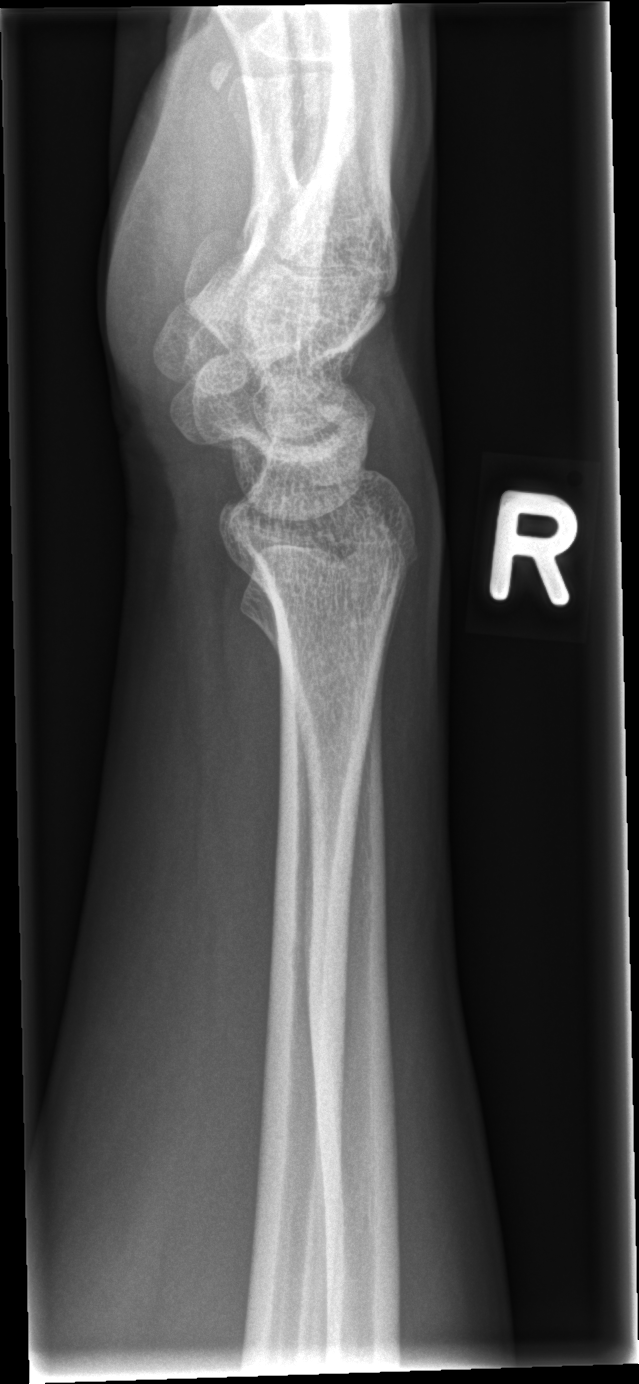
Right wrist radiograph · lat view · boy, 16.7 yo
Fx: none.